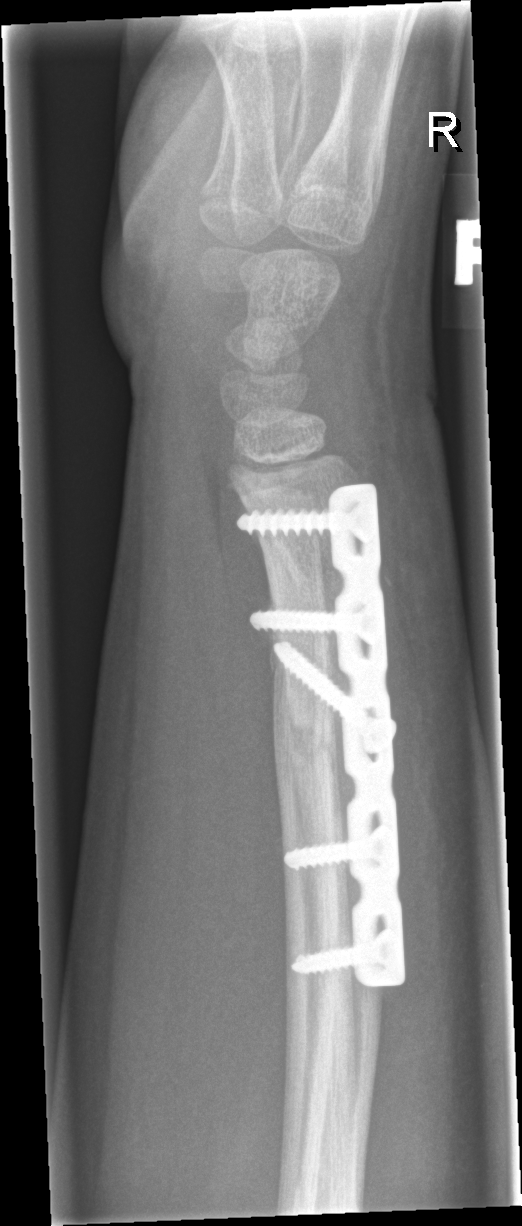

Right wrist plain radiograph of the wrist, lateral projection.
AO code: 23r-M/3.1; 23u-M/2.1
metal: 1 @ bbox(237, 483, 408, 989)
osteopenia: present
fracture: bbox(258, 701, 350, 782)